Left wrist X-ray, AP view, imaged through cast
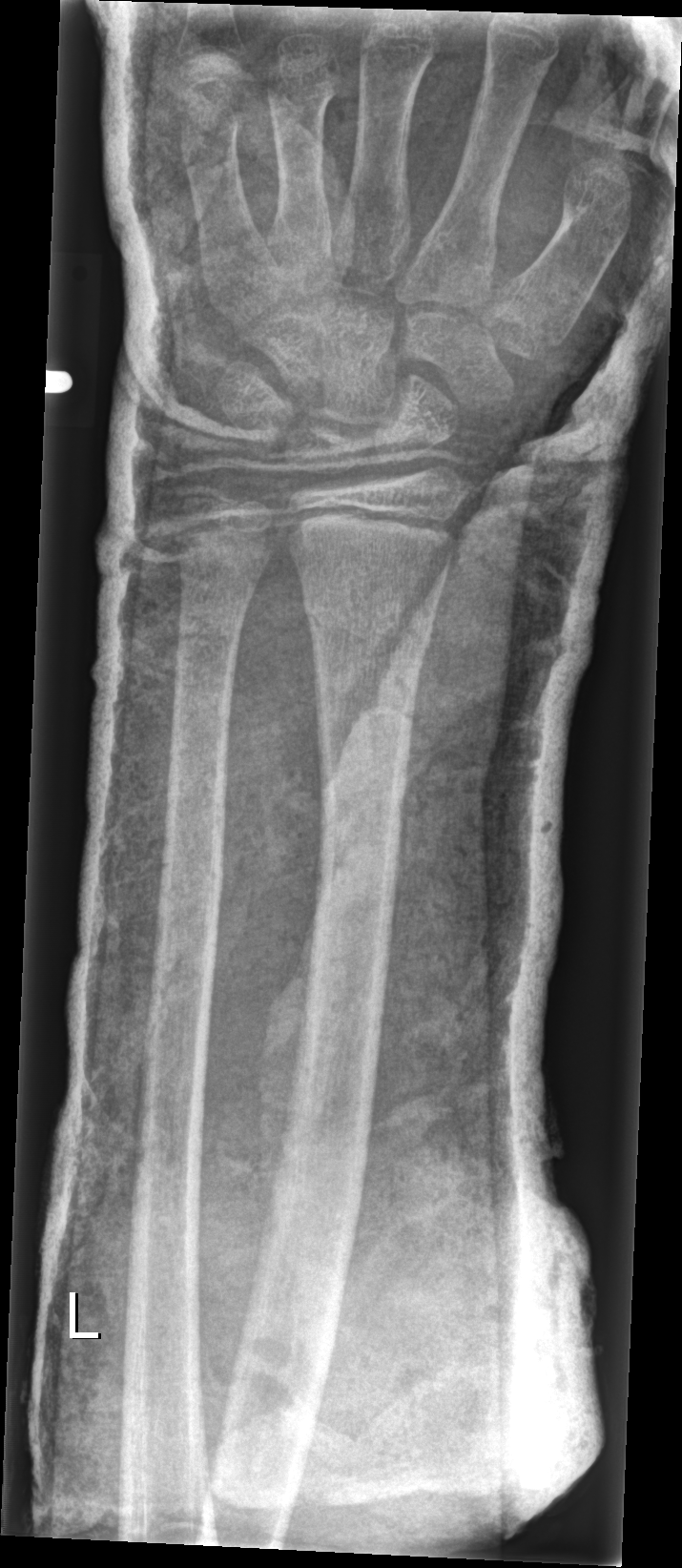

Pixel coordinates, top-left origin, xyxy.
Bone fracture identified at [301, 587, 436, 650].